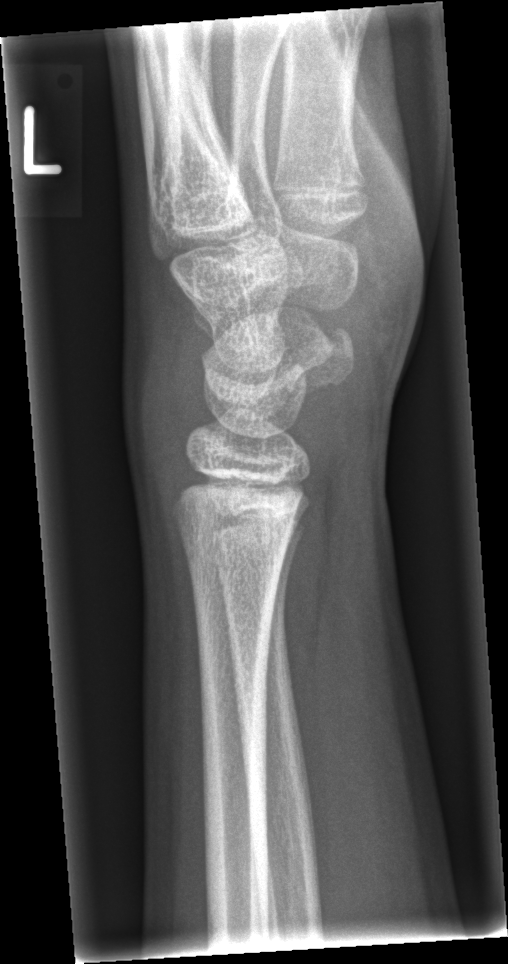

L pediatric wrist radiograph · lateral · 508x964 —
Fx: none labeled